Lateral view · left wrist radiograph · 4.8-year-old male:
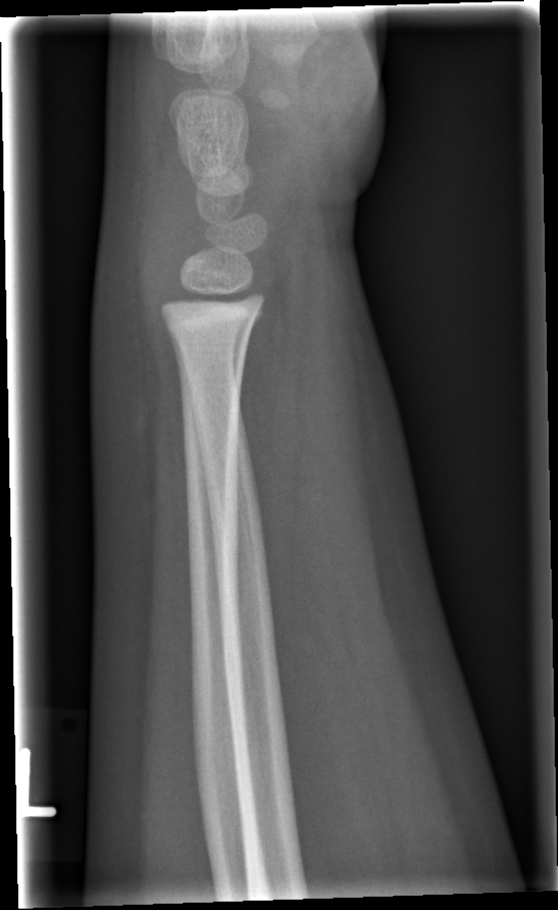
fracture: none labeled